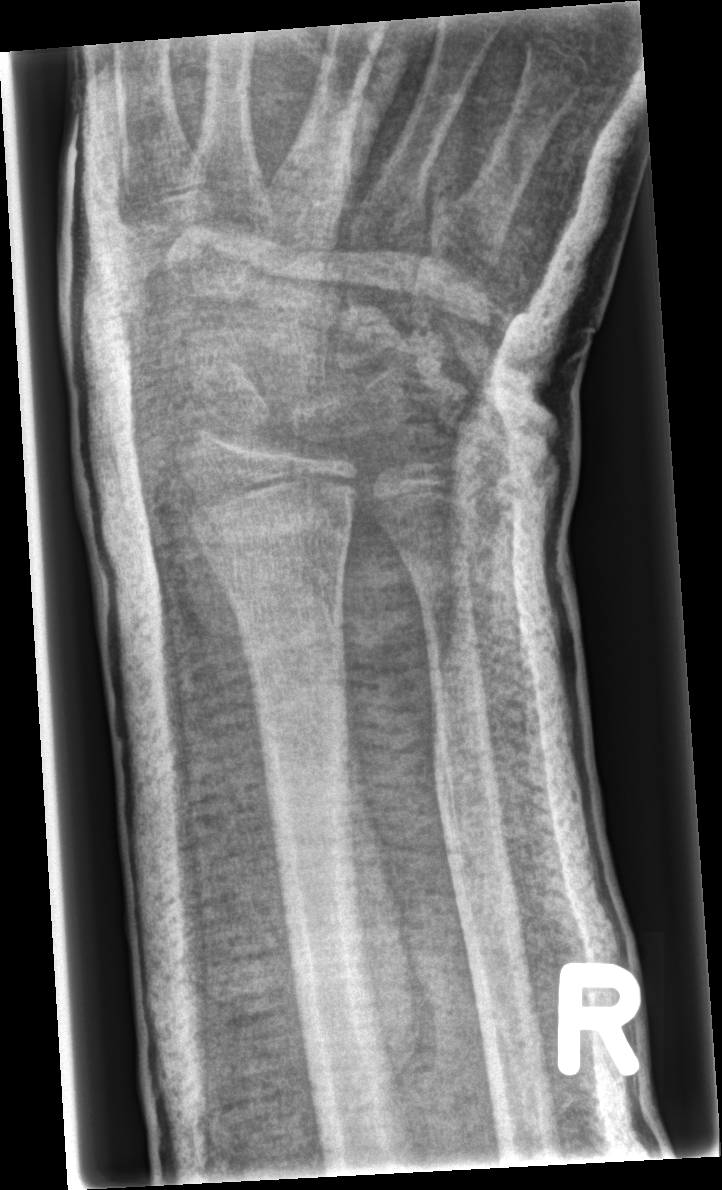 Rt wrist plain film, AP view, female, 10.8 yo, follow-up study, cast present —
ao: 23r-M/2.1
fracture: [195, 490, 356, 558]